Rt wrist XR, lateral projection, 11.9y F, follow-up study

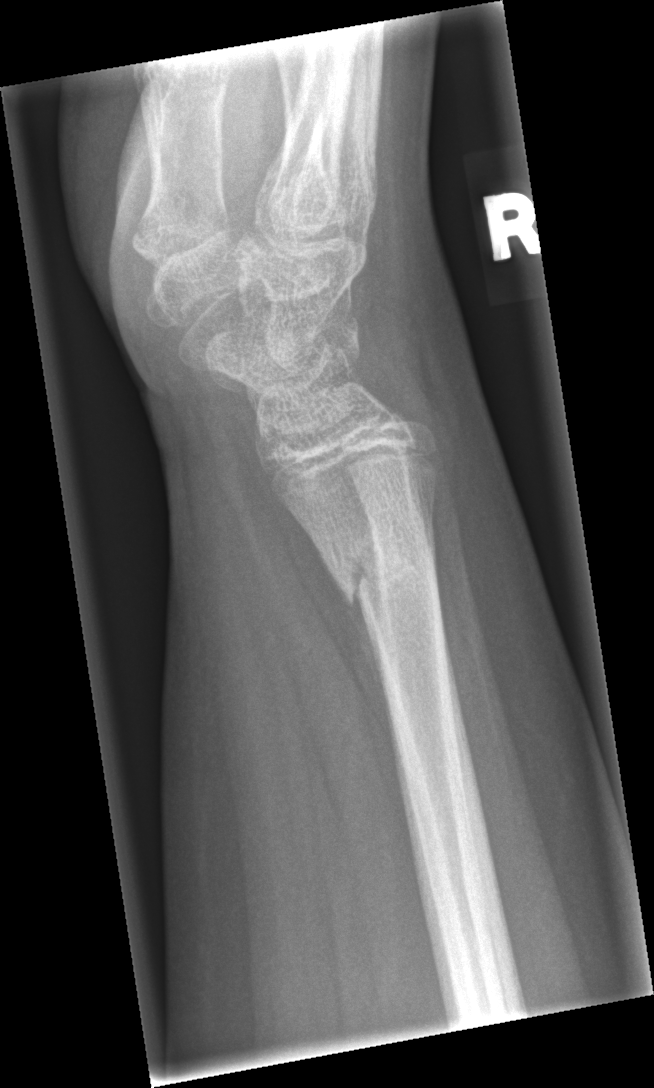
fracture = 1 @ (left=320, top=528, right=445, bottom=617)
AO/OTA = 23r-M/3.1
osteopenia = present